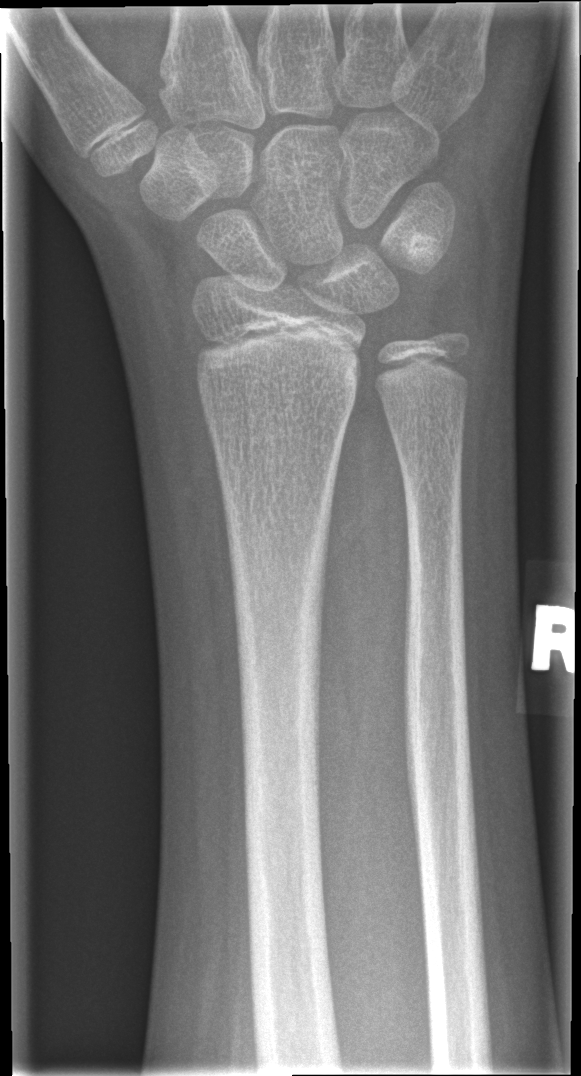

Right wrist X-ray · PA/AP view · initial study —
{
  "fracture": "none labeled"
}